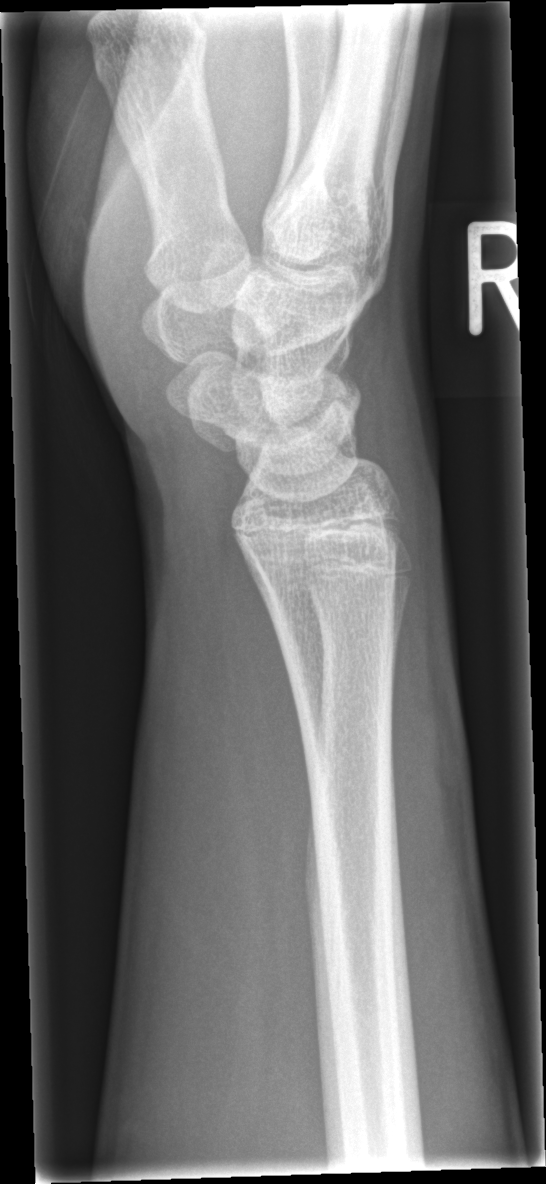

Right wrist XR | lat projection | pediatric patient (boy, age 15.2) | acquired on Siemens | 546x1184:
{"fracture": "none labeled"}